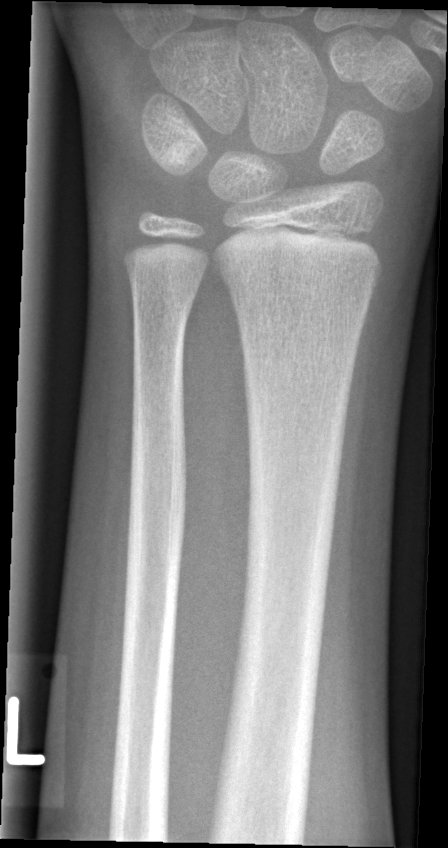

AP · Lt pediatric wrist radiograph · age 8.5 y, girl · detector: Siemens
fracture: none labeled